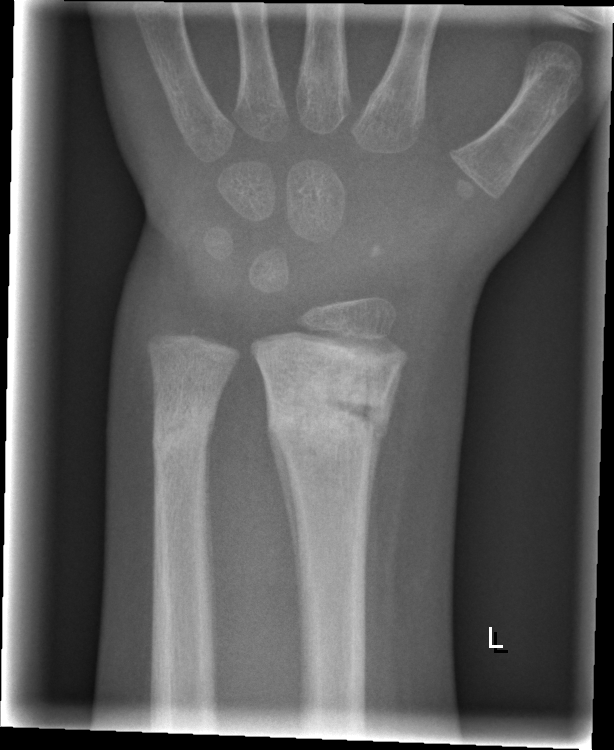
AP view; left wrist plain radiograph of the wrist; follow-up; image size 614x750.
Boxes as x1,y1,x2,y2 (top-left / bottom-right, pixel units). Periosteal thickening: <365,360>-<406,571>; <267,426>-<303,590>. Fx — <260,341>-<402,451>; <150,399>-<215,464>.